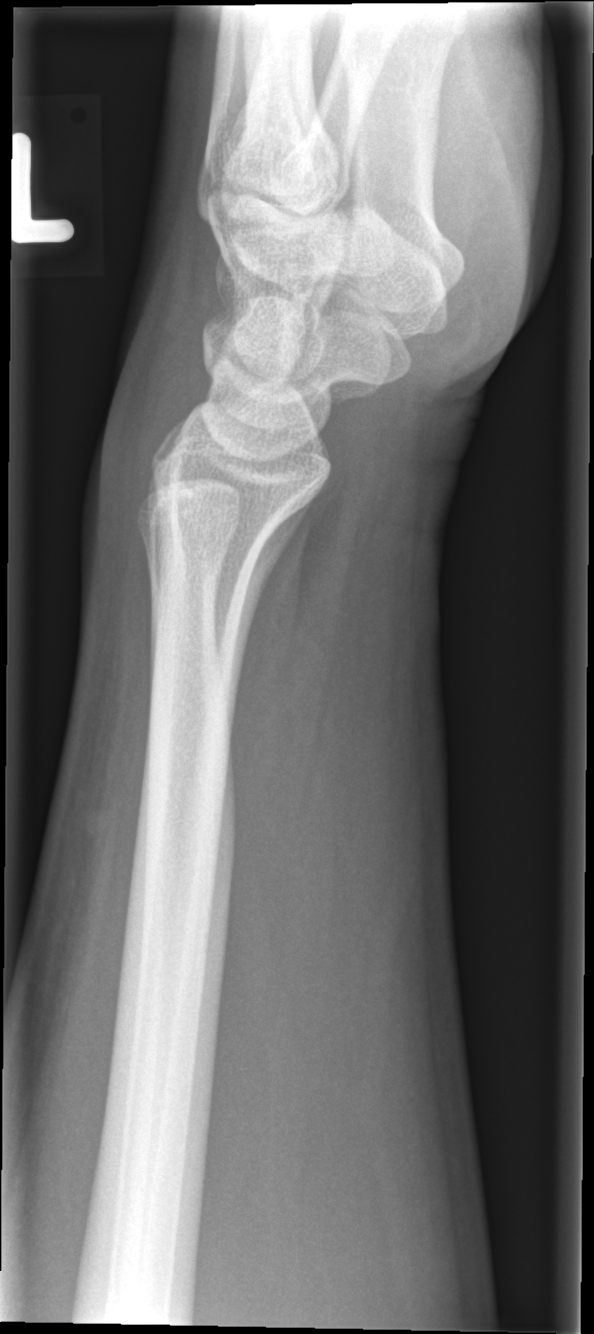

Lt plain radiograph of the wrist, lat view, boy, 18.6 yo, index exam —
No Fx annotated.